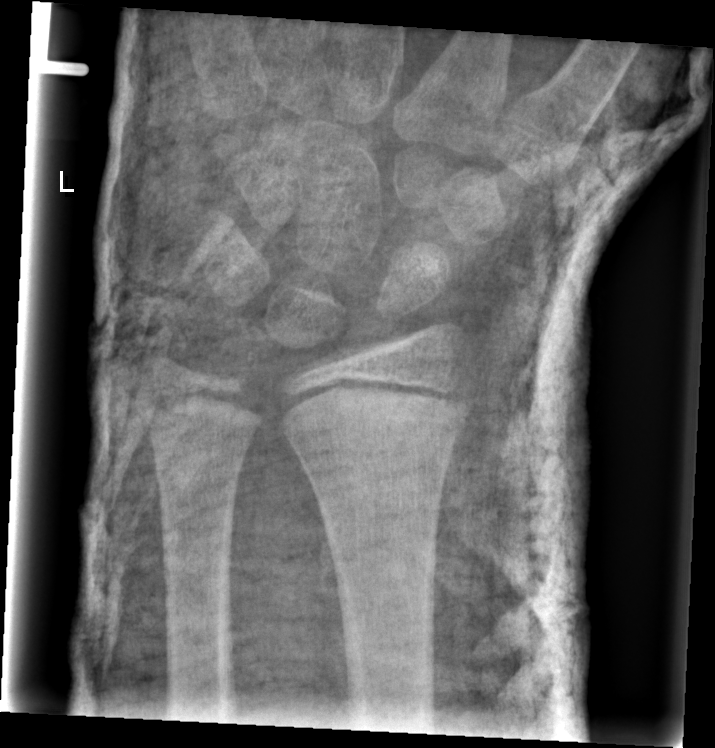
Left plain radiograph of the wrist · PA/AP view · in cast · Siemens.
(bounding boxes in image-pixel xyxy)
AO/OTA: 23r-E/2.1
fracture: 283,384,475,453